AP · right plain radiograph of the wrist: 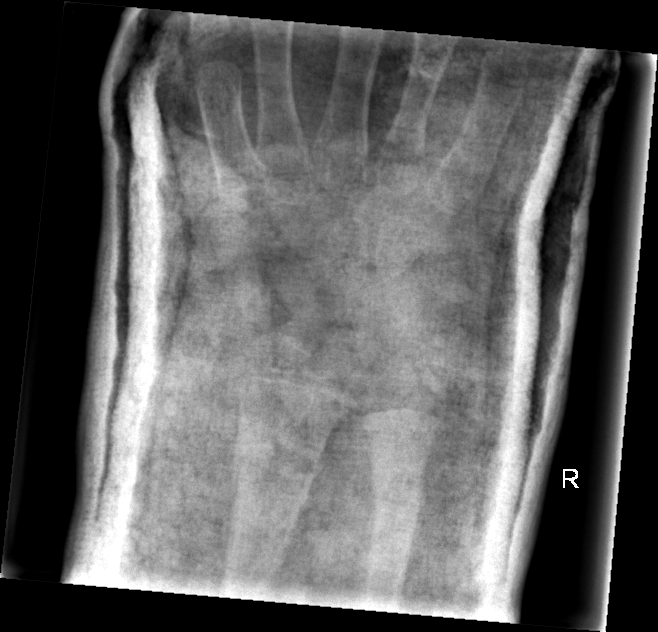

(boxes as x1,y1,x2,y2 (top-left / bottom-right, pixel units))
Q: AO code?
A: AO code 23-M/3.1
Q: Is there a fracture?
A: Bone fracture: (227, 438, 320, 507); (367, 463, 430, 528)